Lt wrist radiograph · frontal · age 12.7 y, male —

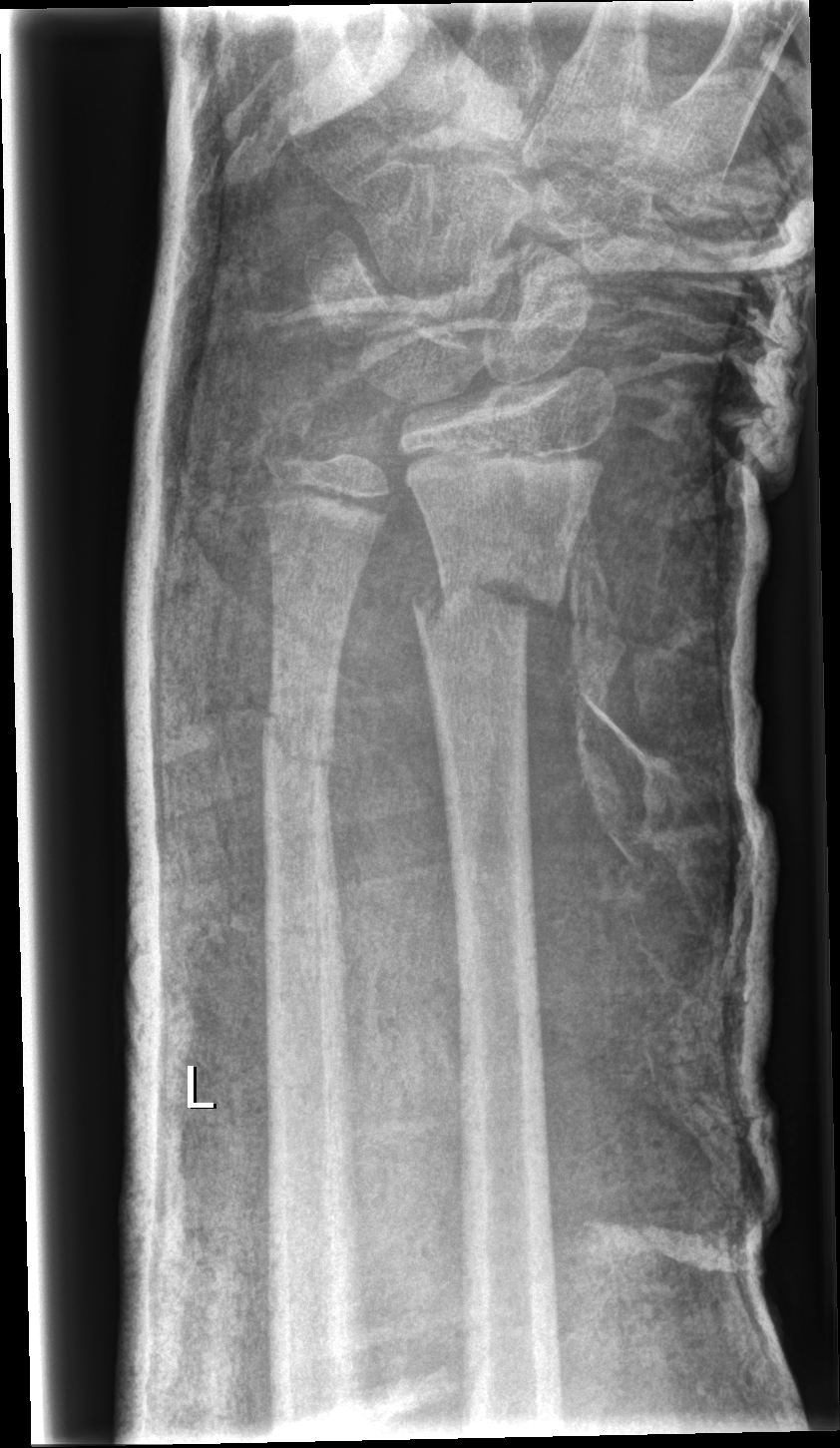

Boxes as x1,y1,x2,y2 (top-left / bottom-right, pixel units).
Bone fractures — bbox(410, 546, 573, 652); bbox(254, 686, 342, 799); bbox(254, 393, 334, 504).